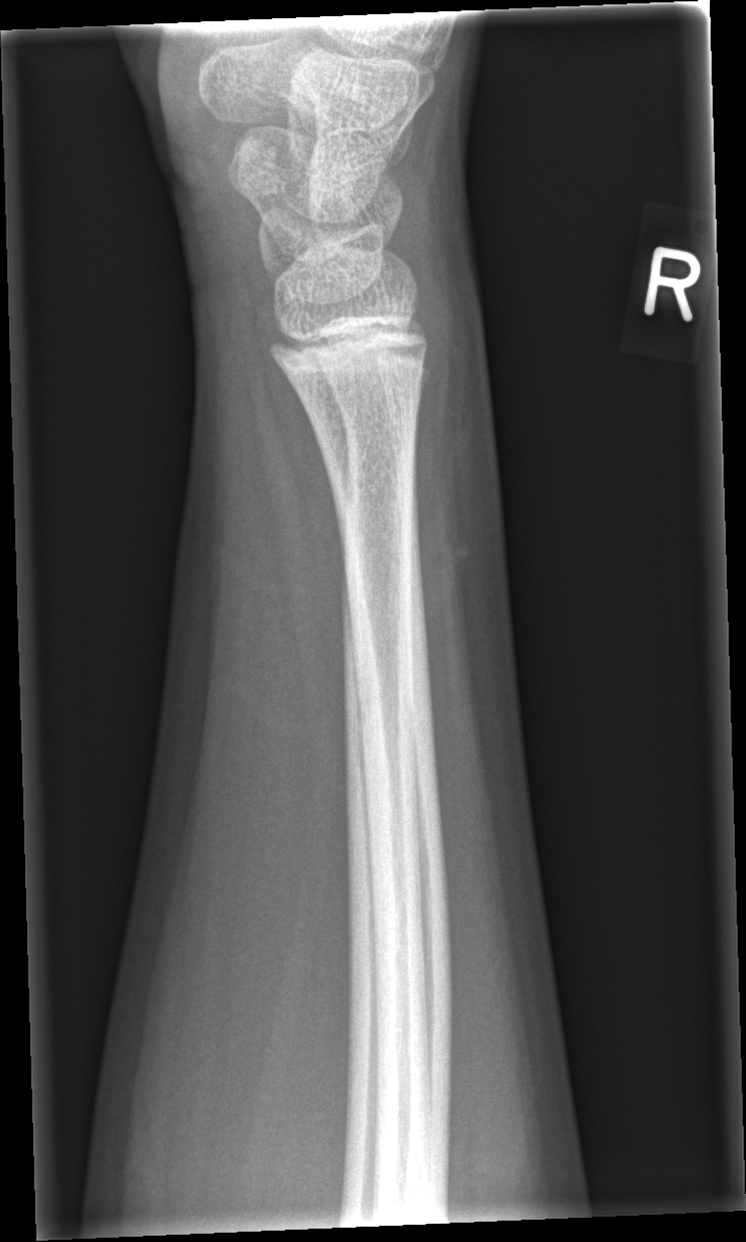
Right wrist XR | lat | detector: Siemens
Findings: No fracture annotation.